Lateral · L wrist radiograph · 9.8y M · 64.5 mm image width.

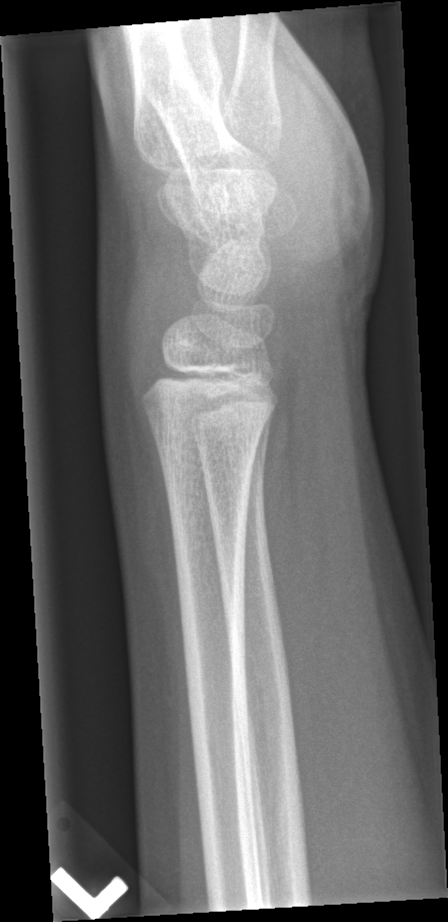

Findings: Fx: none.